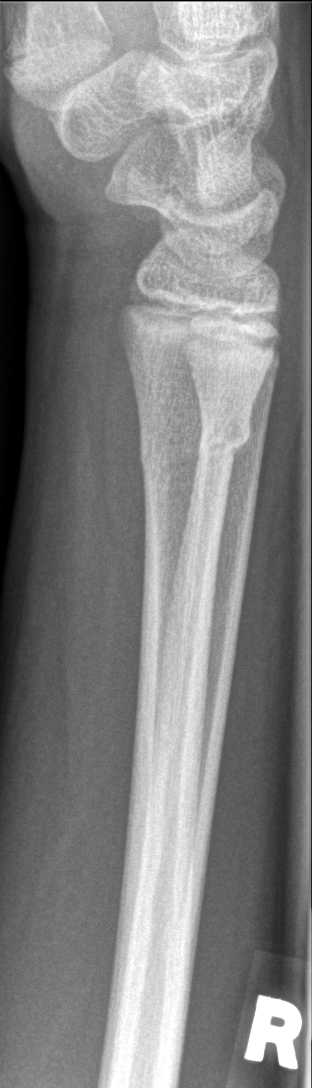
Right wrist X-ray, lateral view.
Fx = <133,411>-<256,479>
AO/OTA = 23r-M/3.1; 23u-E/7
pronator sign = <99,334>-<146,636>